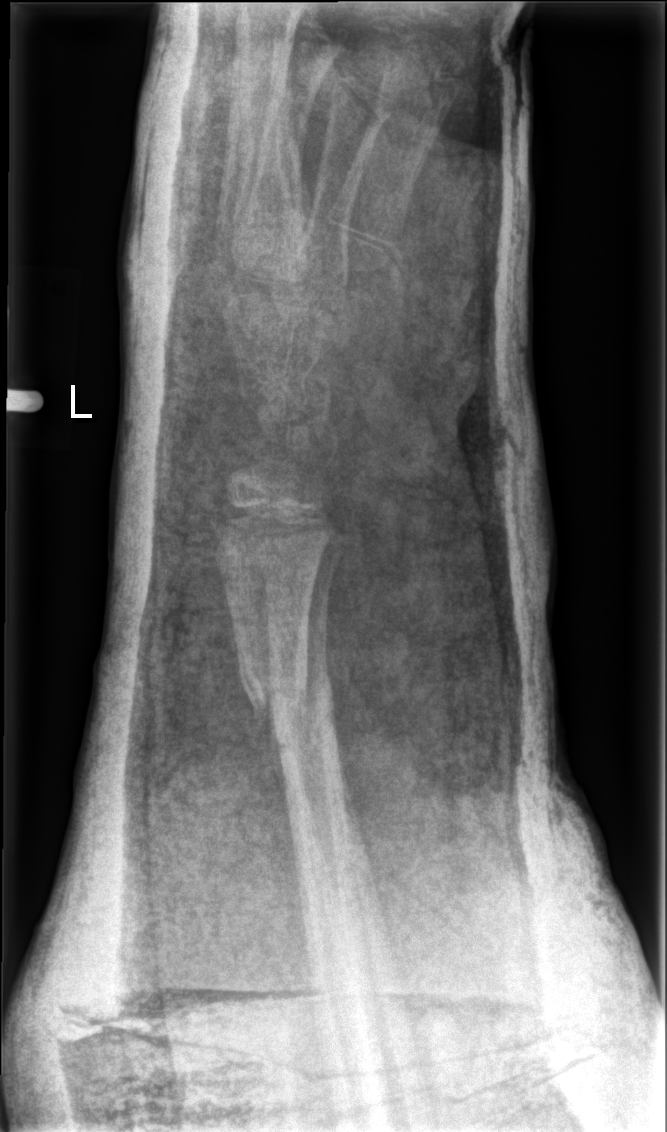 Left wrist plain film; lat view; pediatric patient (boy, age 10.5); cast in situ; 667x1132
Bounding boxes in image-pixel xyxy.
One bone fracture at bbox(238, 655, 334, 730).